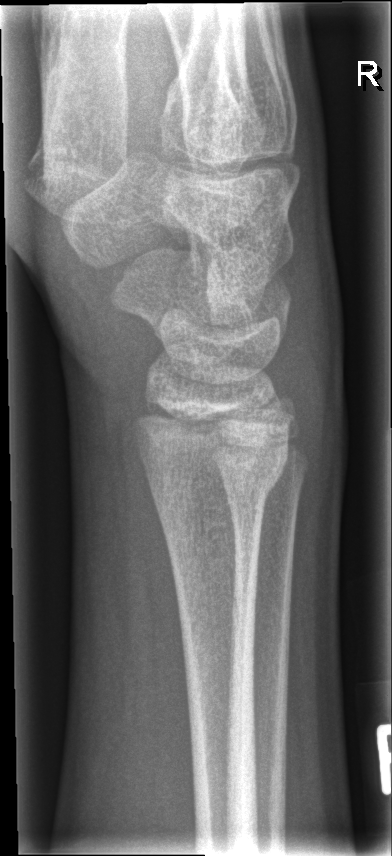

Lateral projection | right wrist XR | pediatric patient (boy, age 12.8) | image size 392x856
FINDINGS: (coordinates are [x1, y1, x2, y2] in image pixels) AO code 23r-M/2.1. Fx identified at (142, 429, 294, 523).